Posteroanterior view | left wrist pediatric wrist radiograph | 12.1y M | index exam | equivocal findings | image size 637x1068:
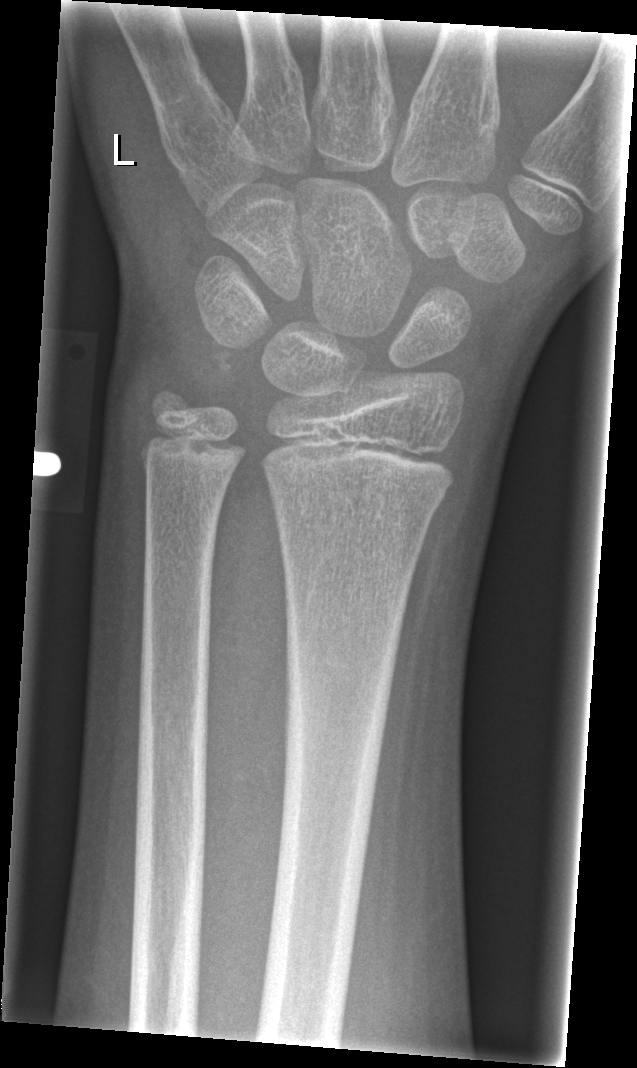 fracture: 1 @ [262, 461, 451, 525]
AO/OTA: 23r-M/2.1